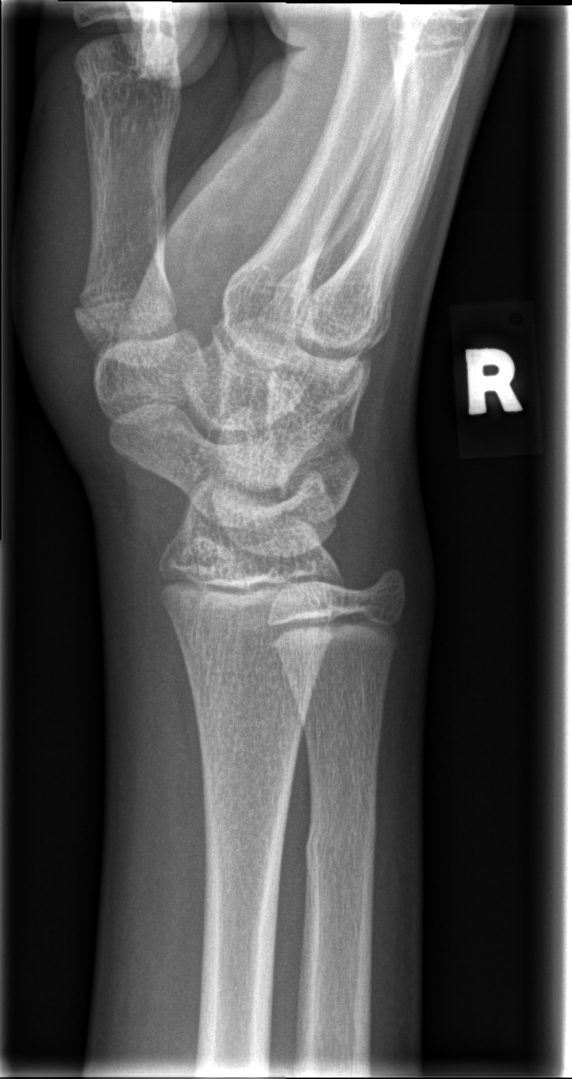 Rt plain radiograph of the wrist; lateral projection; boy, 15.1 yo
Findings: Fracture: <301,817>-<380,882>.